Lateral projection | right pediatric wrist radiograph | acquired on Siemens | image 47.5 mm wide
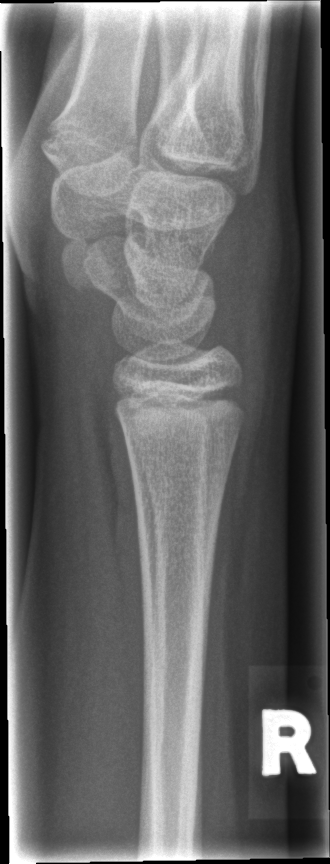 - No fracture labeled.